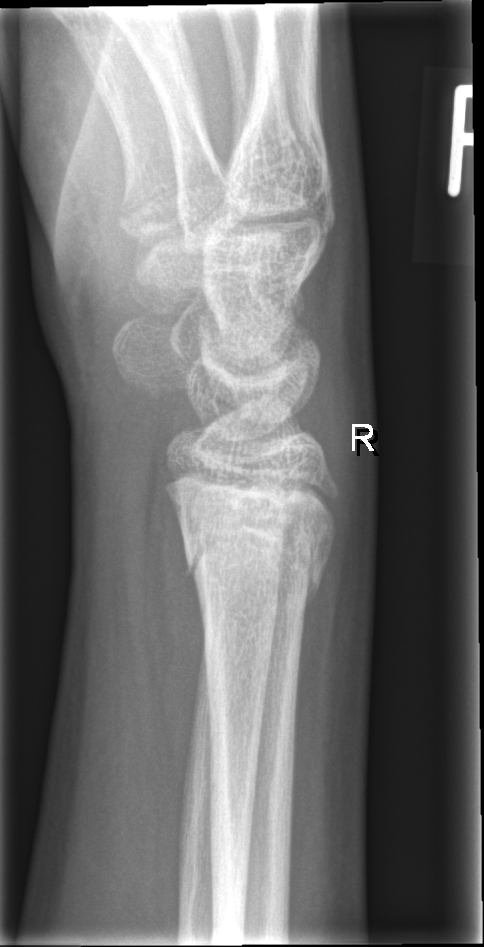
Lateral | Rt wrist radiograph | follow-up:
FINDINGS — Decreased bone density (osteopenia). Bone fracture — <174,506>-<337,610>. AO/OTA classification: 23r-M/3.1; 23u-E/7.